R plain radiograph of the wrist, frontal view, boy, 12.8 yo, 594 x 1070 px — 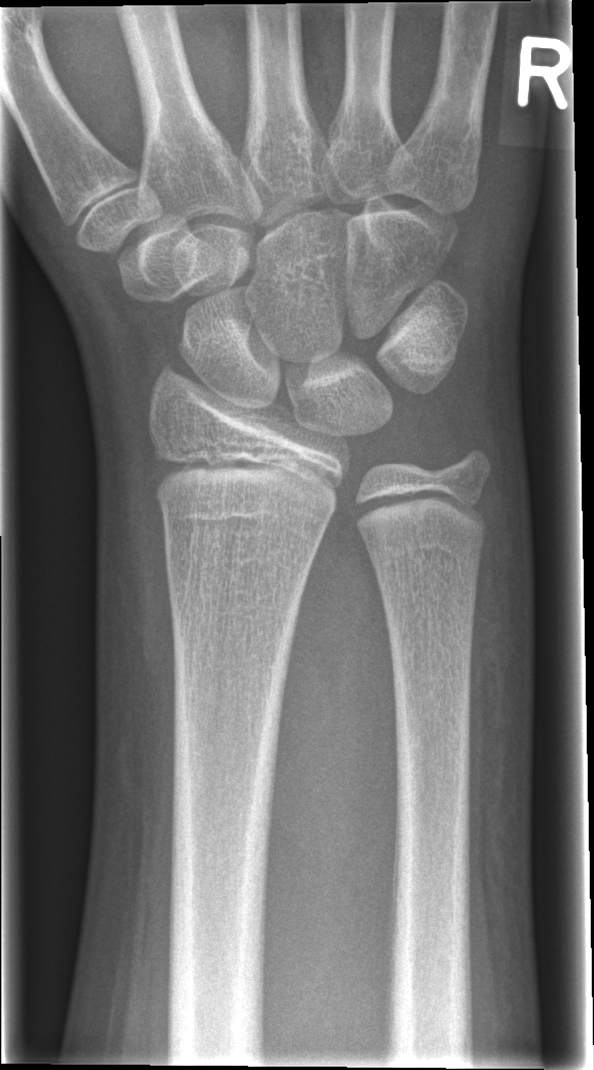

  fracture: none labeled